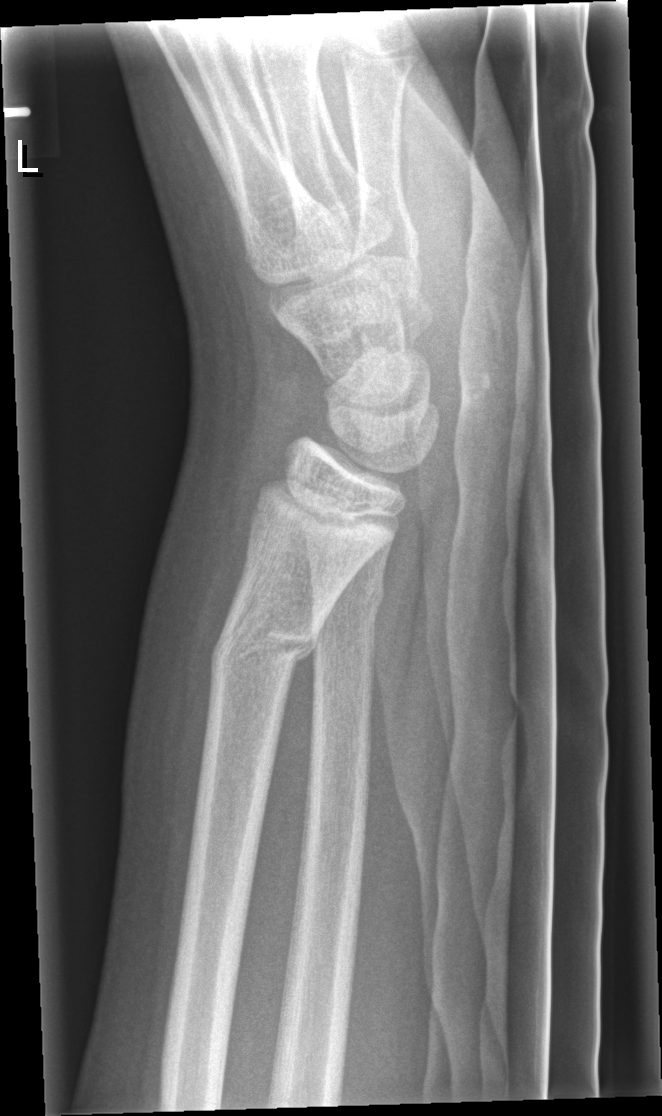

Lateral view | left wrist X-ray | presentation radiograph:
Bone fracture identified at [x1=205, y1=586, x2=323, y2=674]; [x1=306, y1=573, x2=390, y2=622].